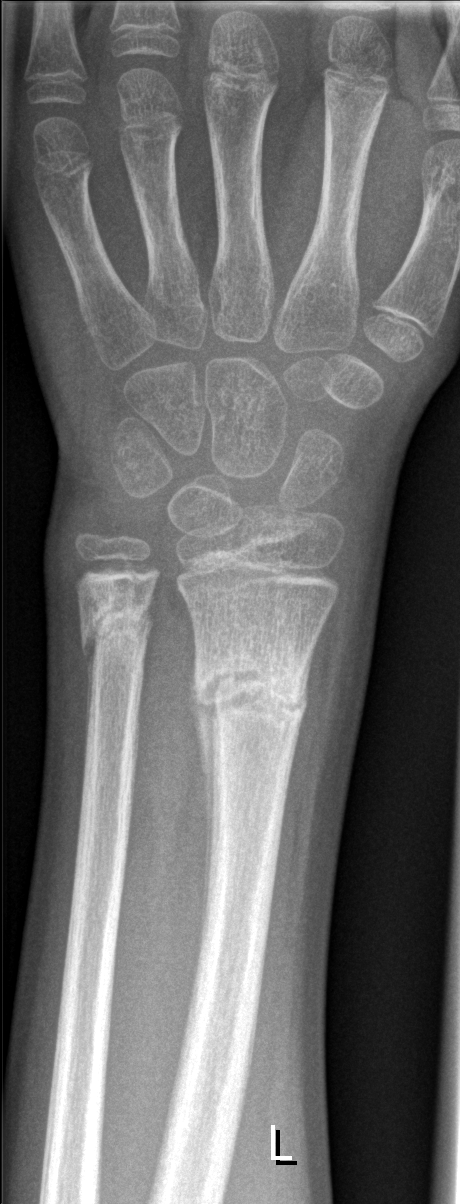

L wrist X-ray | AP | 10.4-year-old boy:
FINDINGS — Decreased bone density (osteopenia). Fx — [x1=191, y1=645, x2=310, y2=742], [x1=72, y1=588, x2=157, y2=654]. Periosteal thickening identified at [x1=188, y1=660, x2=218, y2=926] [x1=83, y1=627, x2=98, y2=772].